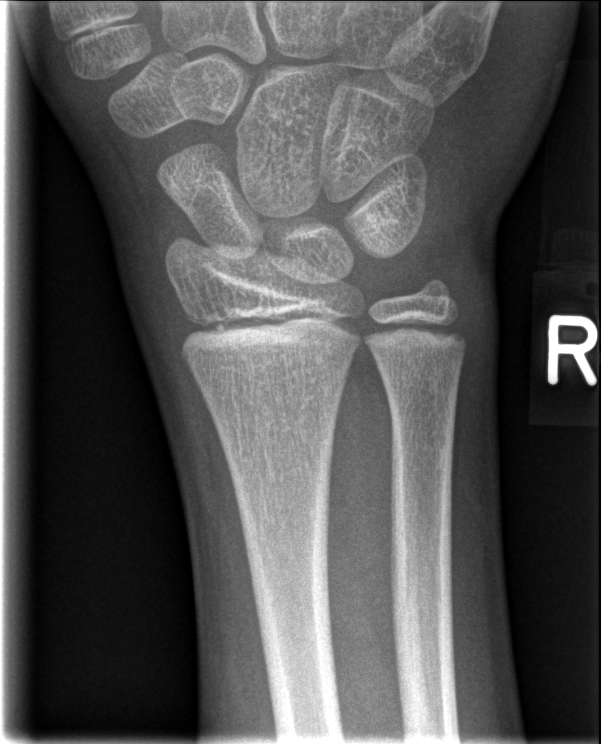
AP view, R wrist XR, image width 86.5 mm
• No fracture annotation.